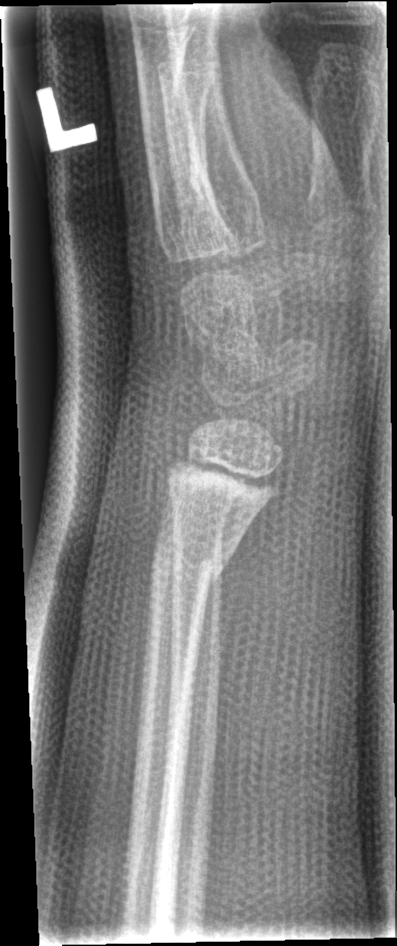

Lateral view; left wrist XR; follow-up; imaged through cast; detector: Siemens; image 57.2 mm wide
Bone fracture: (left=146, top=540, right=238, bottom=596).
Fracture classified AO/OTA 23r-M/2.1.